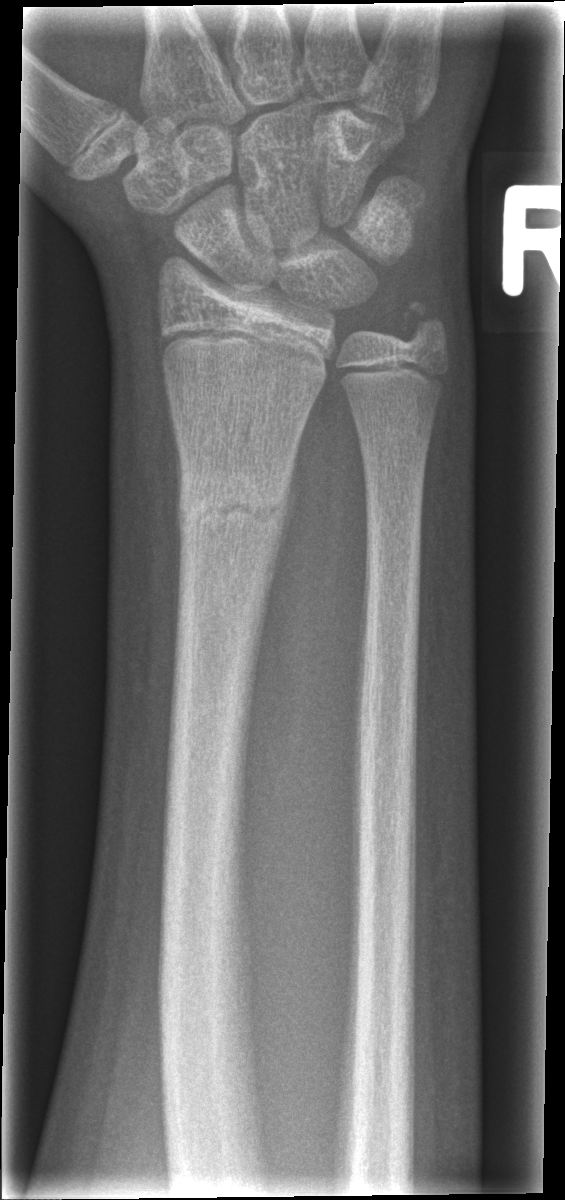

Right wrist radiograph; PA projection; age 12.8 y, girl; detector: Siemens:
Two bone fractures at 175 469 295 543; 391 293 451 357.